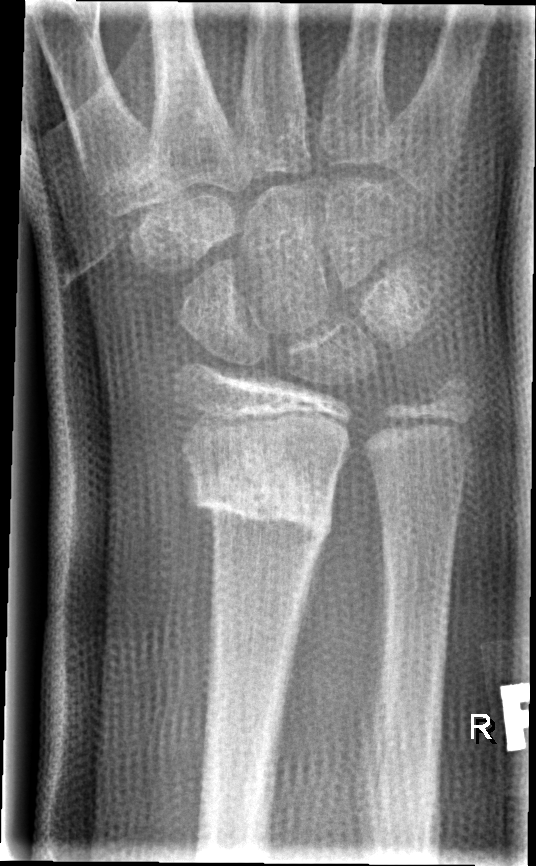
PA/AP view | R wrist plain film | in cast | Siemens:
{
  "_coords": "bounding boxes in image-pixel xyxy",
  "fracture": "2 @ 185 460 339 557\n  423 370 474 416",
  "ao": "23r-M/2.1;23u-E/7"
}